Lat view; left wrist radiograph; female, 9.6 yo; acquired on Siemens 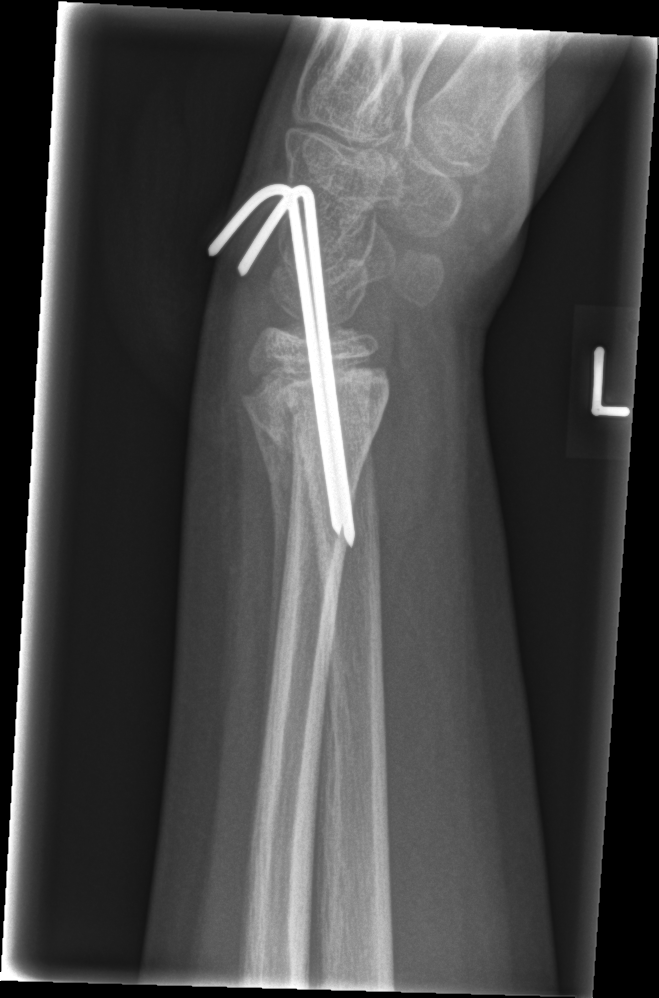

FINDINGS — (coordinates are [x1, y1, x2, y2] in image pixels) One bone fracture at [x1=237, y1=352, x2=393, y2=466]. Metallic implant — [x1=209, y1=184, x2=355, y2=548]. Periosteal thickening — [x1=240, y1=397, x2=298, y2=805]. Reduced bone mineral density.